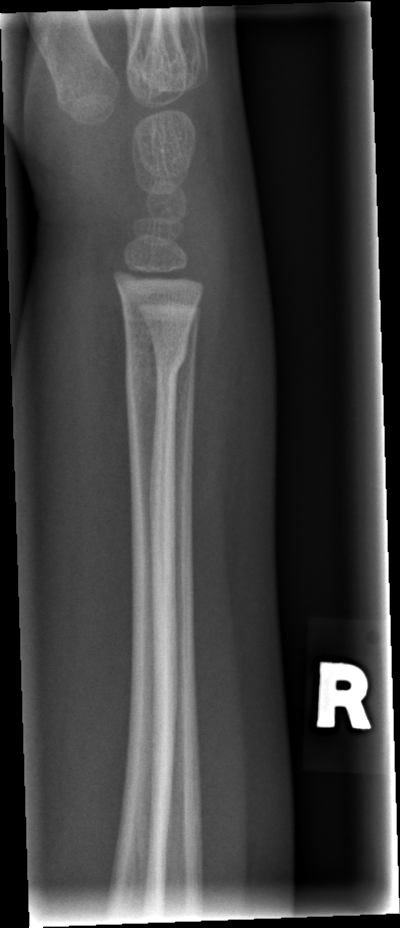 Right wrist XR · lateral · age 4.6 y, girl · image 57.6 mm wide —
Fx — bbox(122, 329, 190, 399).